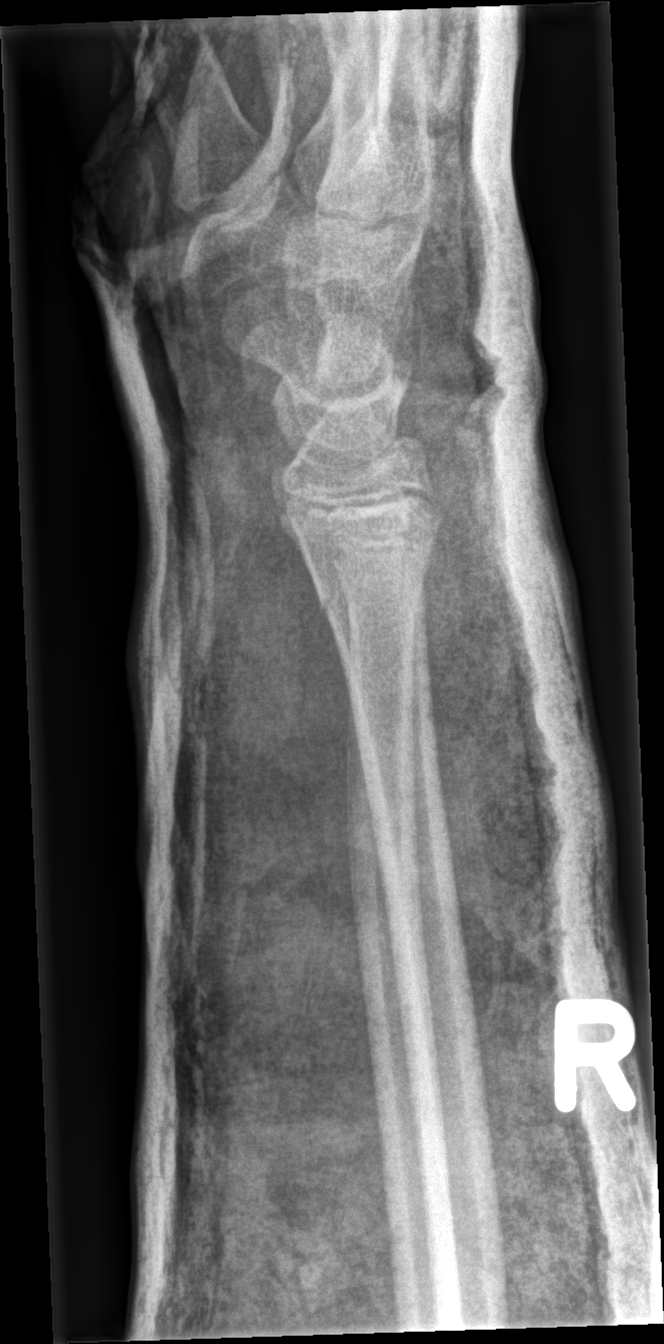
Lateral projection | R wrist plain film | age 16.2 y, male | in cast | acquired on Siemens | 95.6 mm image width | image size 664x1344.
Q: Locate any fractures.
A: Fracture — (left=312, top=536, right=438, bottom=623)